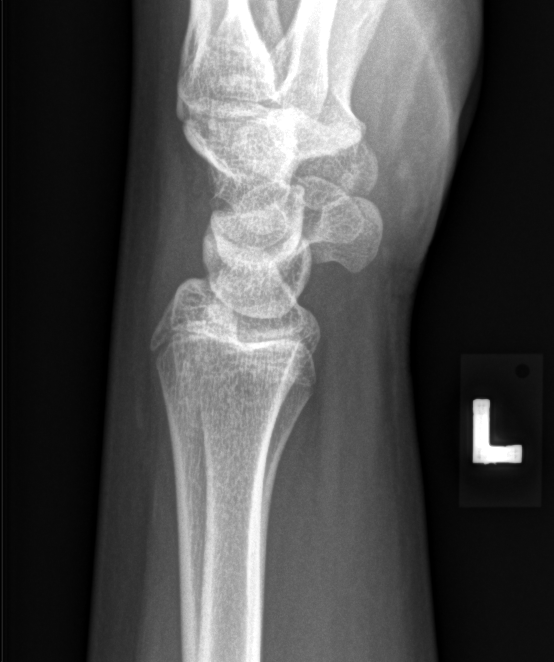

Lt wrist X-ray, lat projection, acquired on Siemens, image width 79.8 mm —
FINDINGS: Fx: none.